Lat; right wrist plain radiograph of the wrist; 12.6-year-old boy; follow-up study; in cast —
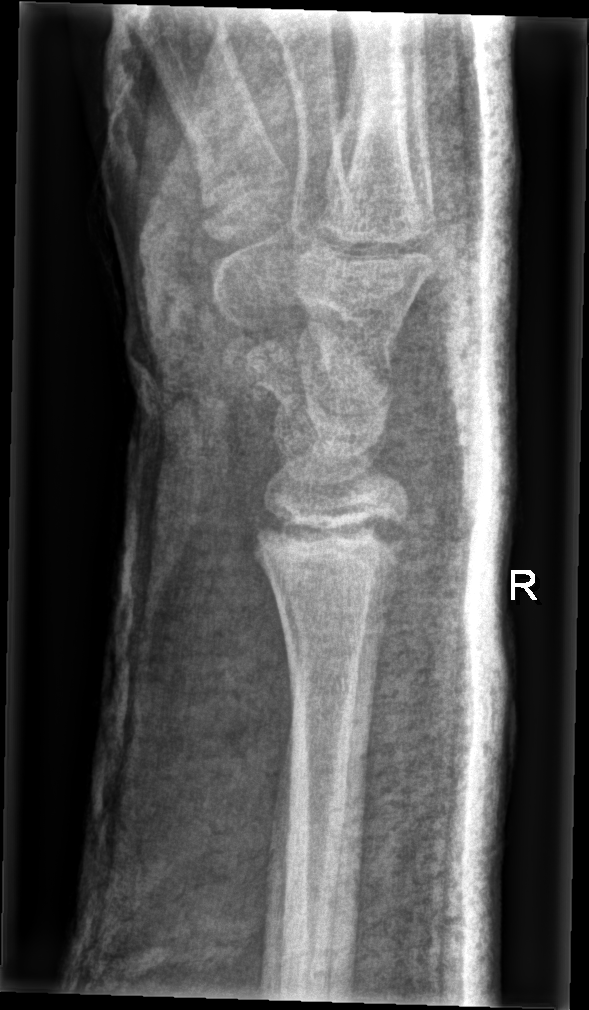
{
  "fracture": "1 @ 246 502 411 556",
  "ao": "23r-E/2.1;  23u-E/7"
}